L pediatric wrist radiograph; frontal view; 16-year-old female — 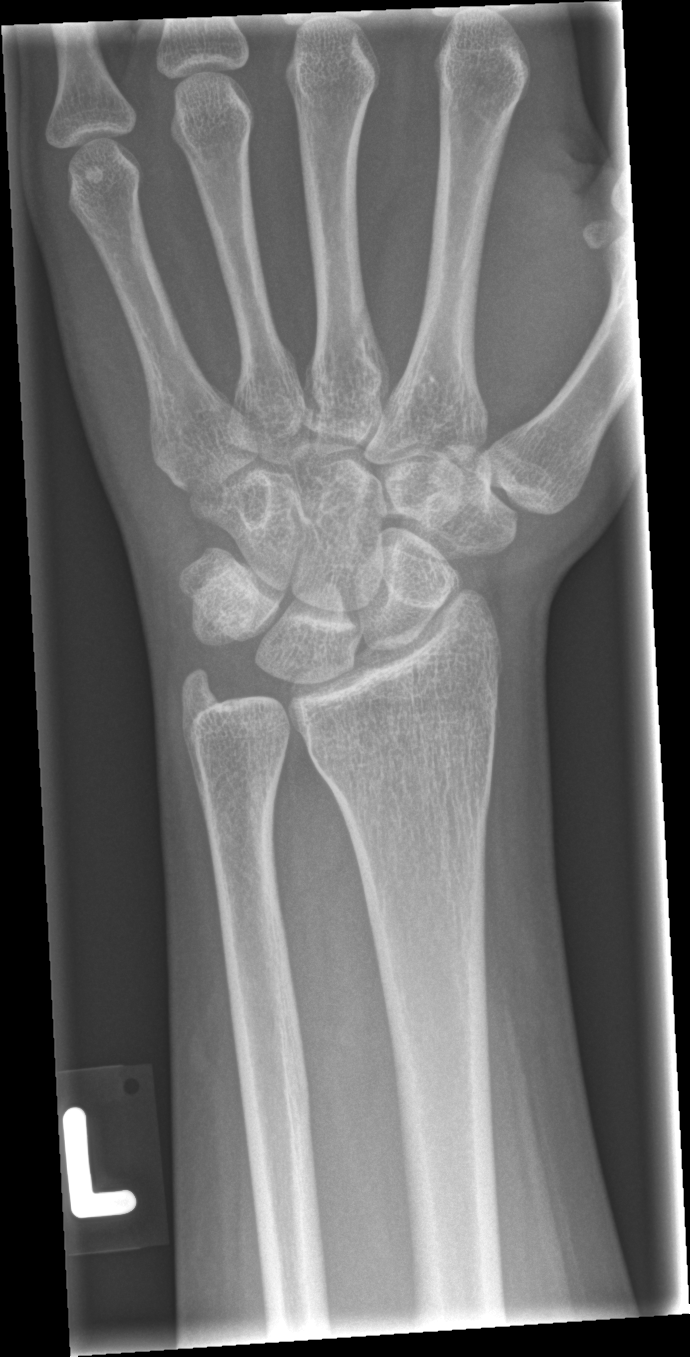

Bone fracture: none labeled